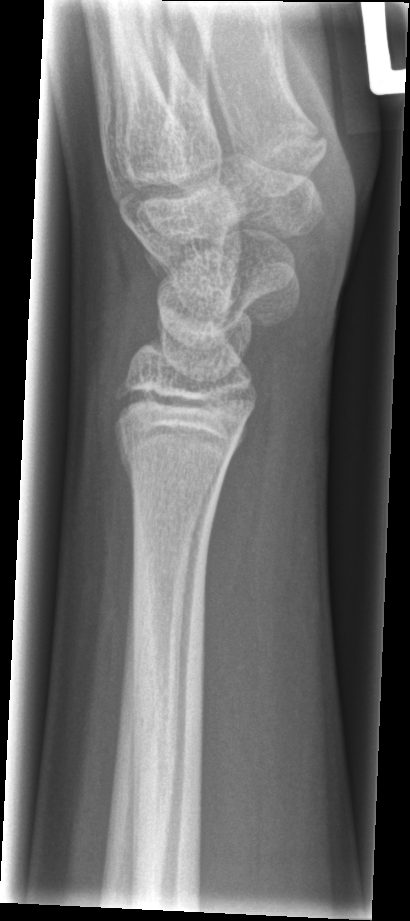
Lateral projection · left pediatric wrist radiograph · 12y F
• Boxes as x1,y1,x2,y2 (top-left / bottom-right, pixel units).
• Fx: [x1=111, y1=432, x2=233, y2=497].
• Fracture classified AO/OTA 23r-M/2.1.